Right pediatric wrist radiograph | AP | 13.3y M | Siemens | image size 502x986 —
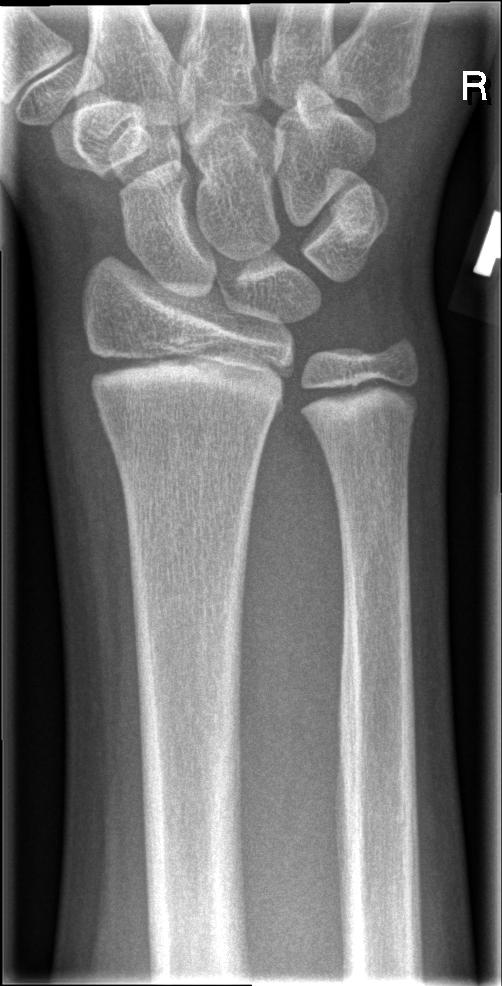 Fx: present but not clearly seen in this view
AO classification: 23r-M/2.1